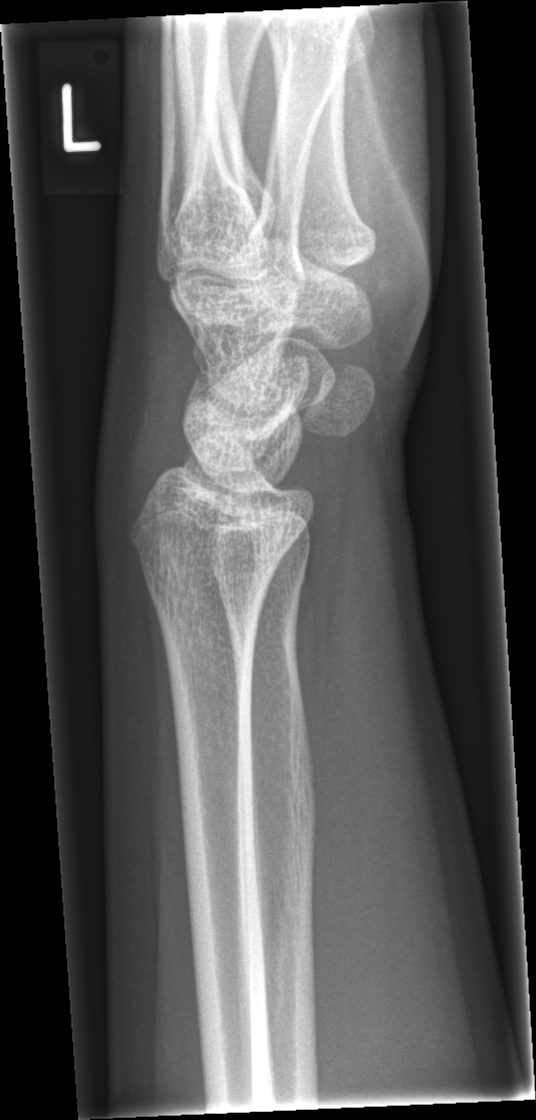 L wrist XR | lat projection | 14.4y F | findings marked uncertain by the reading radiologist
FINDINGS: (coordinates are [x1, y1, x2, y2] in image pixels) AO code 23r-M/2.1. One bone fracture at [x1=136, y1=550, x2=266, y2=675].